AP view · L wrist XR · cast present.

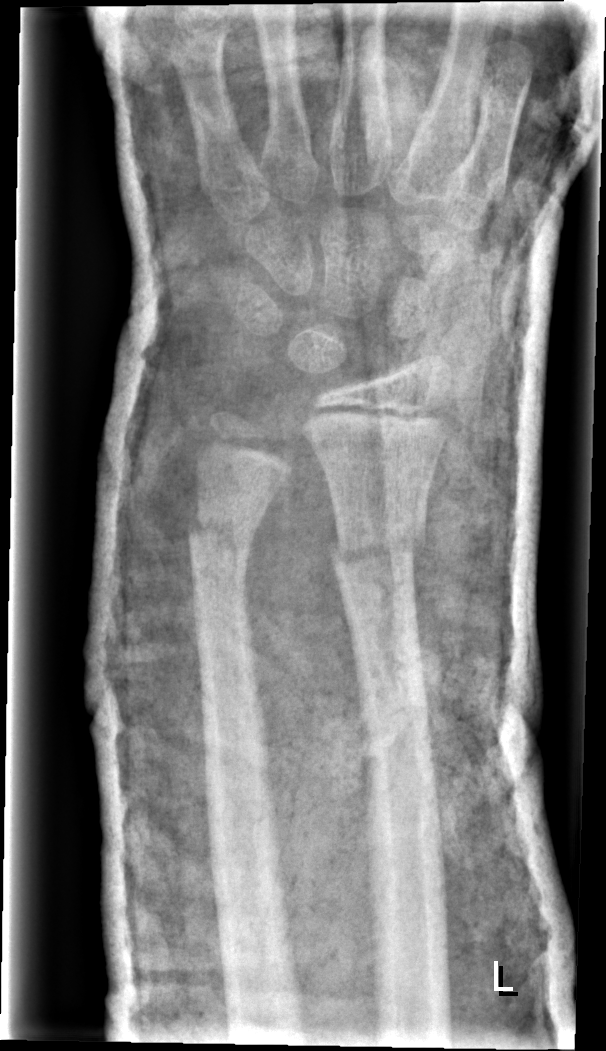

Coordinates are [x1, y1, x2, y2] in image pixels. Two bone fractures at <325,514>-<429,574> <184,508>-<252,580>. AO/OTA classification: 23-M/3.1.